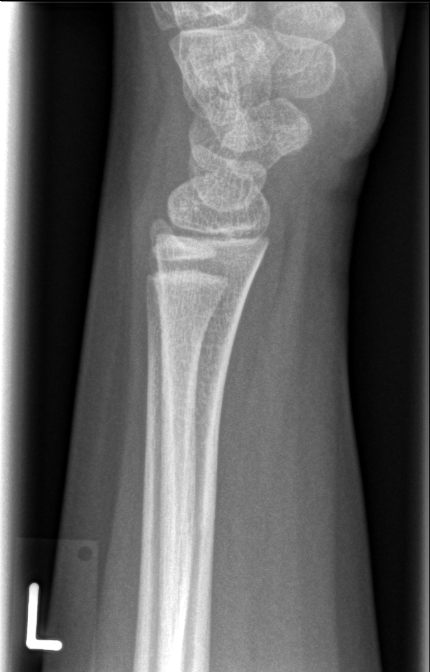
Left wrist radiograph; lat; pediatric patient (girl, age 9.4) —
Q: Is there a fracture?
A: Fx: none